Lateral · left wrist plain radiograph of the wrist · girl, 13.3 yo · acquired on Siemens

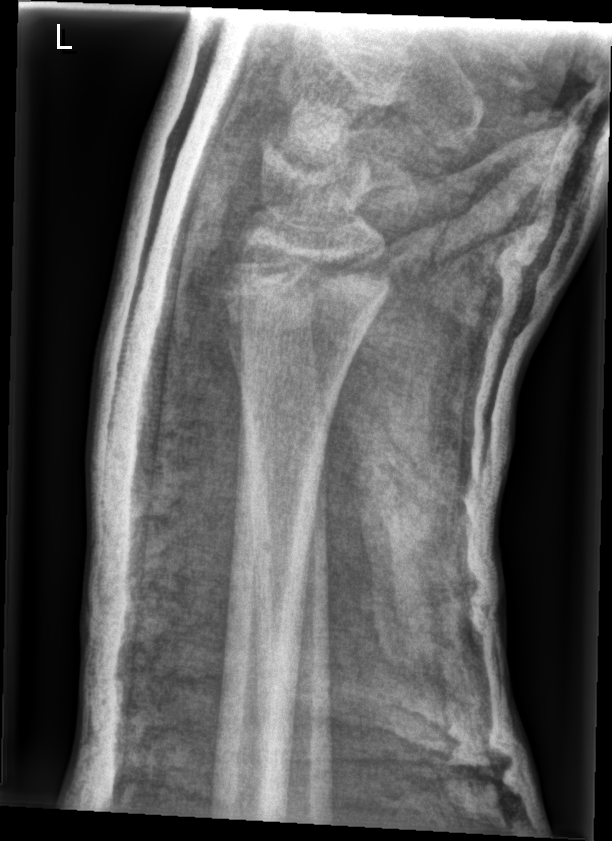 Bounding boxes in image-pixel xyxy.
Fx — 216 244 390 336.
Periosteal thickening identified at 218 274 246 405.
Fracture classified AO/OTA 23r-E/2.1; 23u-E/7.